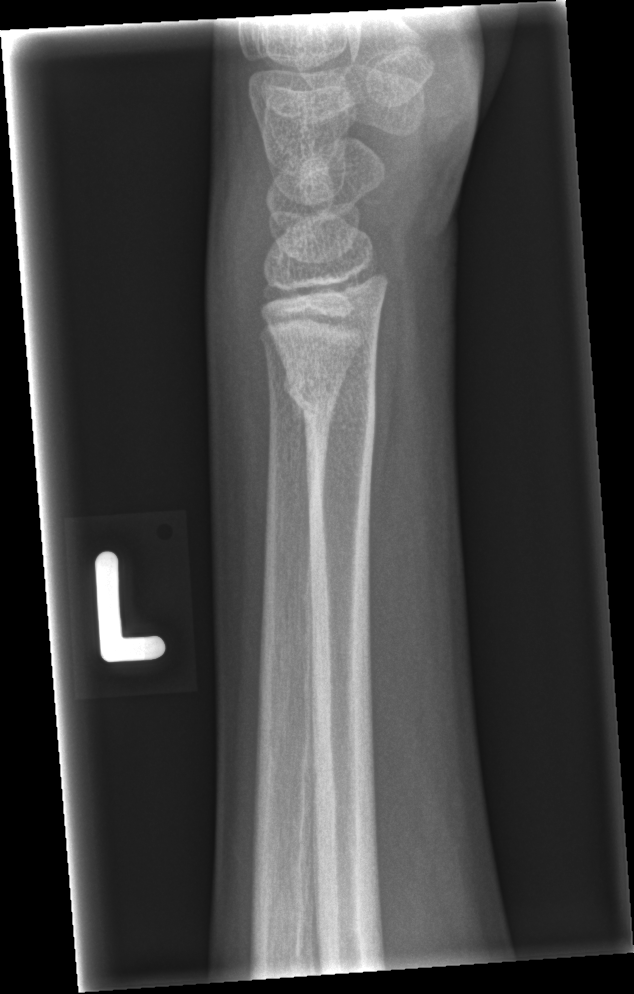

Left wrist plain film | lateral projection —
FINDINGS: Soft tissue abnormality identified at [198, 150, 279, 432]. Bone fracture — [280, 360, 380, 442].